Rt wrist radiograph · lateral view · Siemens —
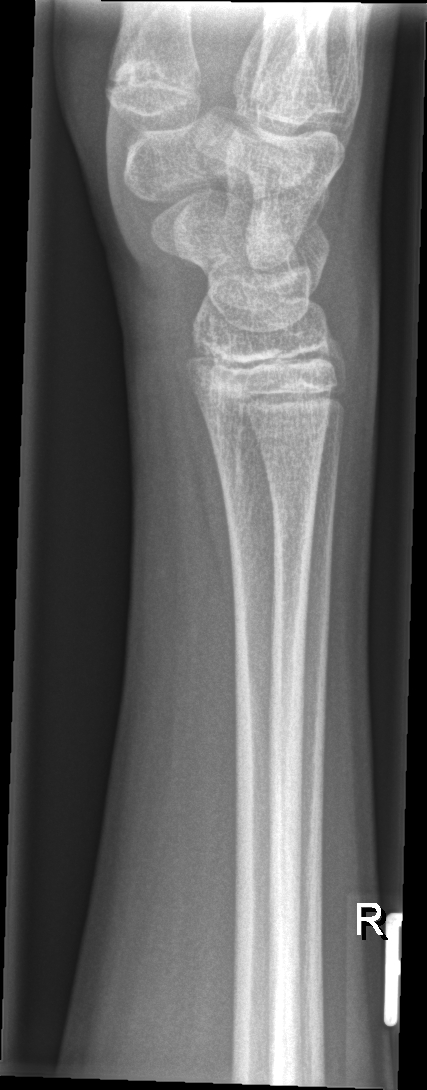
Q: Is there a fracture?
A: No Fx annotated